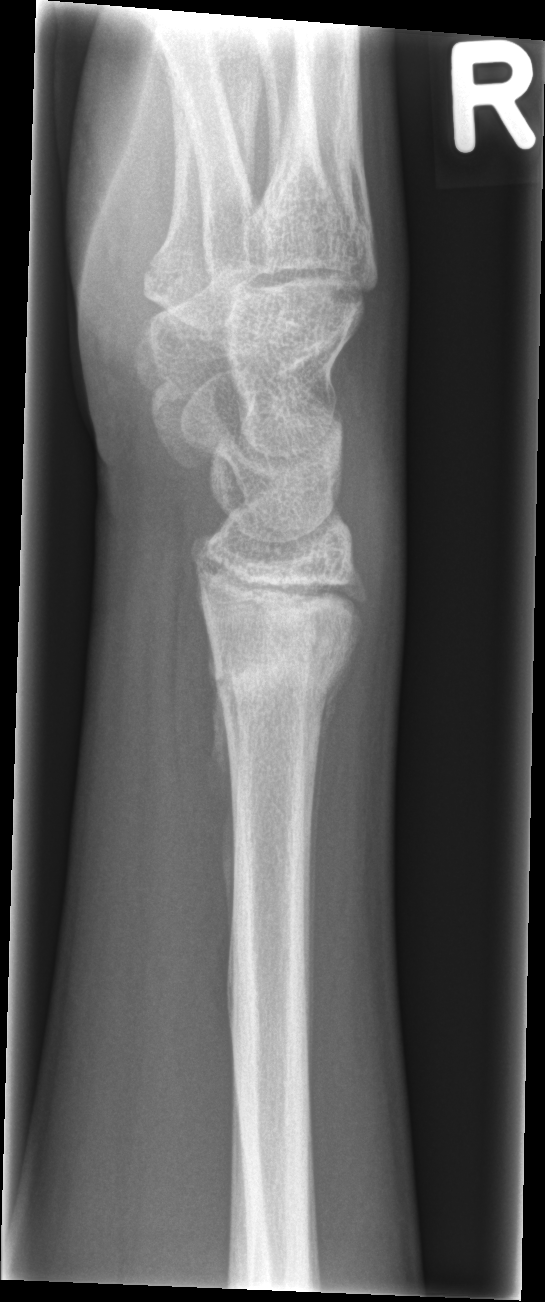 R wrist plain film · lateral view · 13-year-old male · detector: Siemens.
Decreased bone density (osteopenia).
Periosteal new bone identified at [x1=308, y1=659, x2=351, y2=918]; [x1=207, y1=640, x2=236, y2=937].
Fx — [x1=194, y1=590, x2=366, y2=711].
AO code 23r-M/3.1; 23u-E/7.